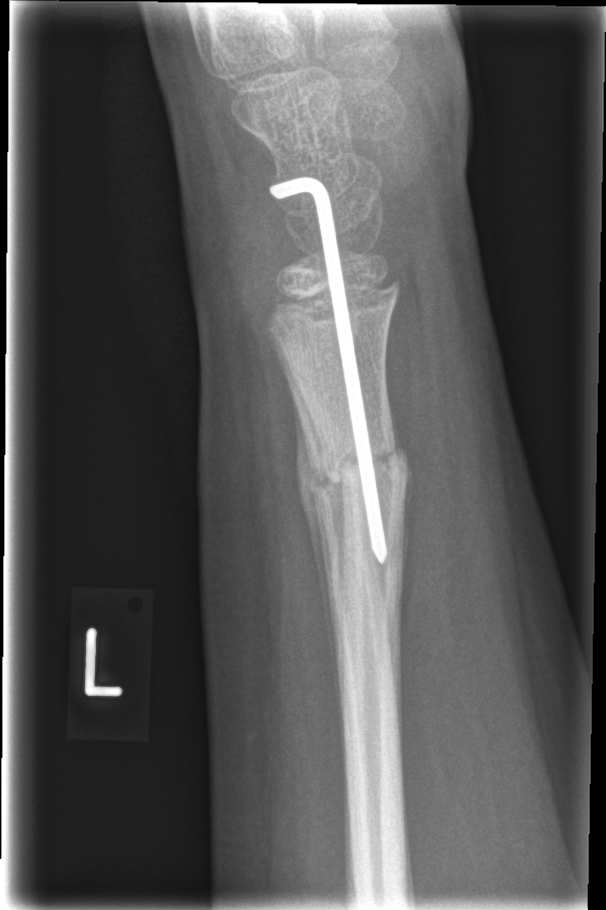

Left wrist plain radiograph of the wrist · lat view · subsequent exam · detector: Siemens.
Pixel coordinates, top-left origin, xyxy.
Periosteal reaction: (left=291, top=391, right=344, bottom=759).
One bone fracture at (left=290, top=418, right=415, bottom=564).
One metallic implant at (left=269, top=178, right=388, bottom=566).